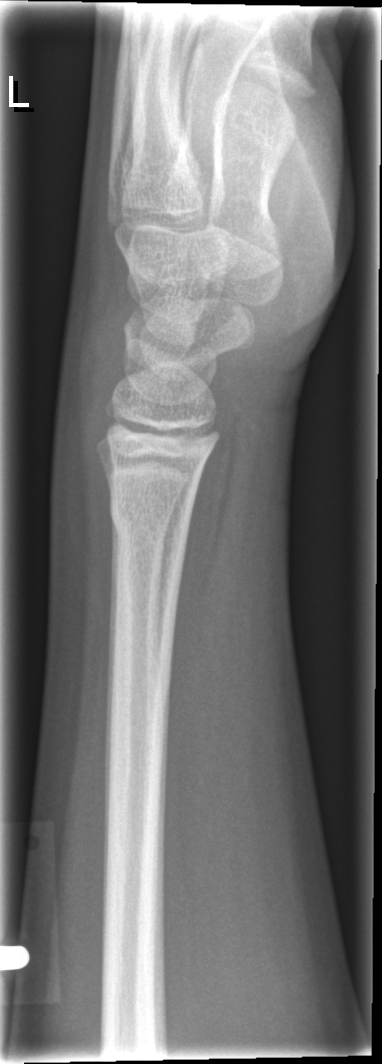
Left wrist X-ray, lat projection, 9.6y F, initial study, 382 by 1064 pixels:
(bounding boxes in image-pixel xyxy)
Fx: (left=103, top=484, right=197, bottom=544)